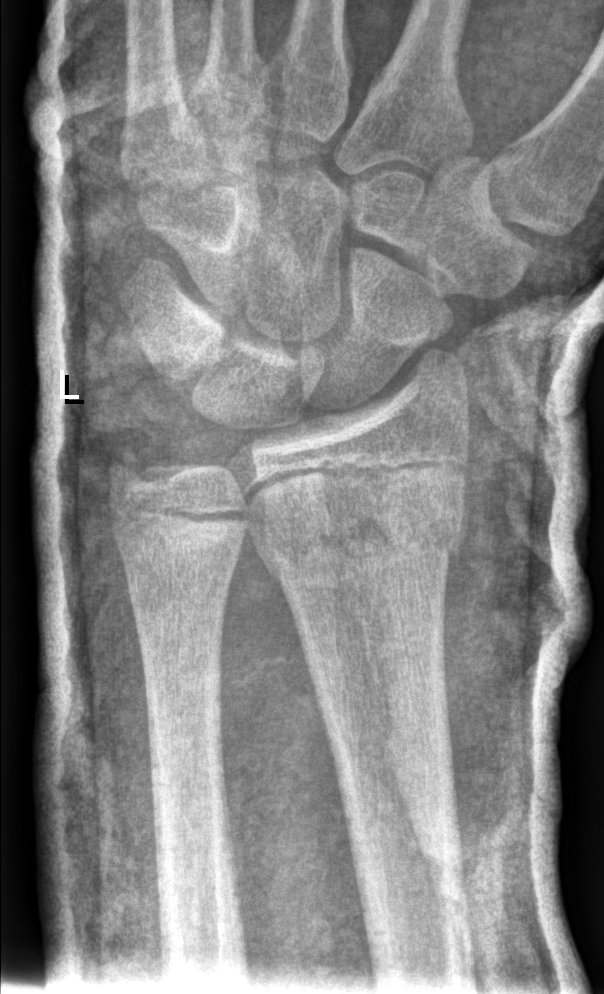 Left wrist X-ray; image size 604x994.
Fx = 2 @ bbox(257, 499, 466, 591); bbox(102, 429, 171, 507)
AO/OTA = 23r-M/3.1; 23u-E/7